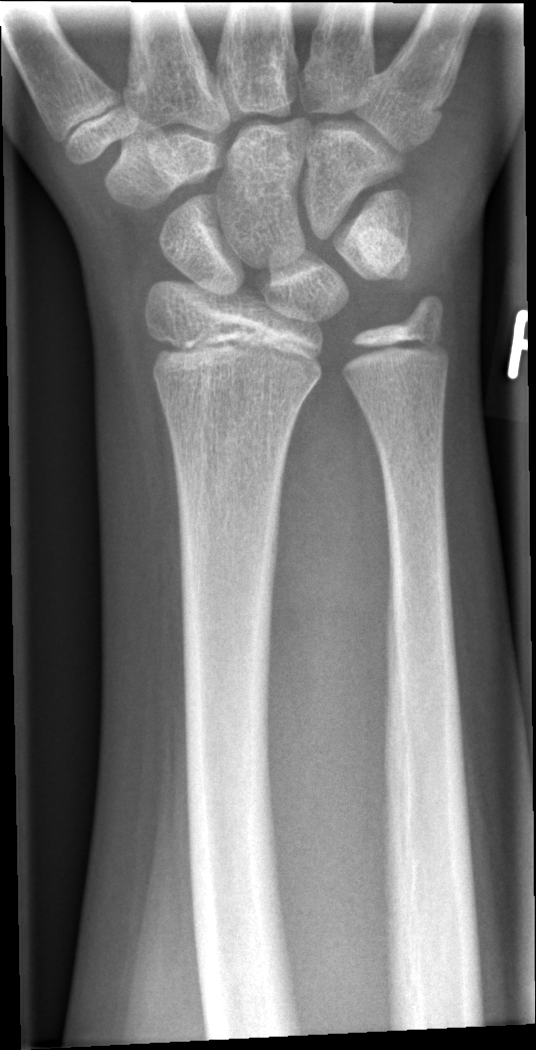

PA/AP, R wrist plain film, pediatric patient (girl, age 11):
Q: Is there osteopenia?
A: Decreased bone density (osteopenia)
Q: Any fracture seen?
A: Fx: none